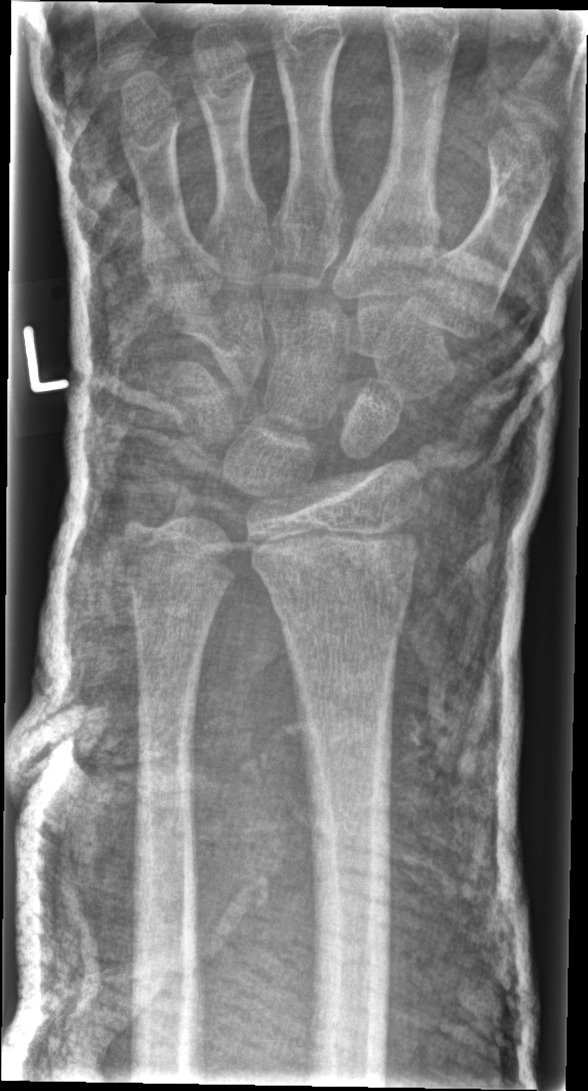 Left wrist plain film | AP projection | 13y M | follow-up | 588 by 1091 pixels
Findings: (coordinates are [x1, y1, x2, y2] in image pixels) Bone fracture identified at 267 567 419 632.